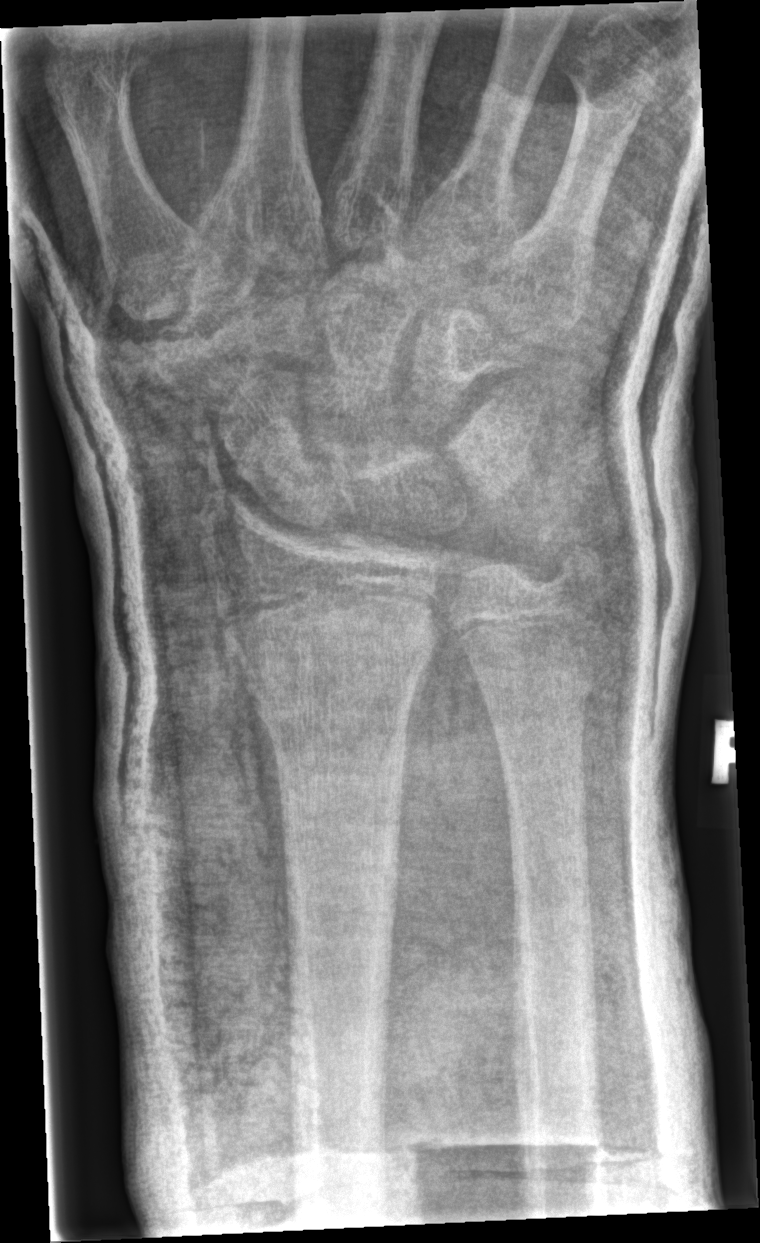

Posteroanterior; R wrist X-ray; follow-up study; cast in situ; Siemens
AO classification: 23r-E/2.1; 23u-E/7
Bone fracture: bbox(229, 582, 445, 722); bbox(532, 521, 609, 602)